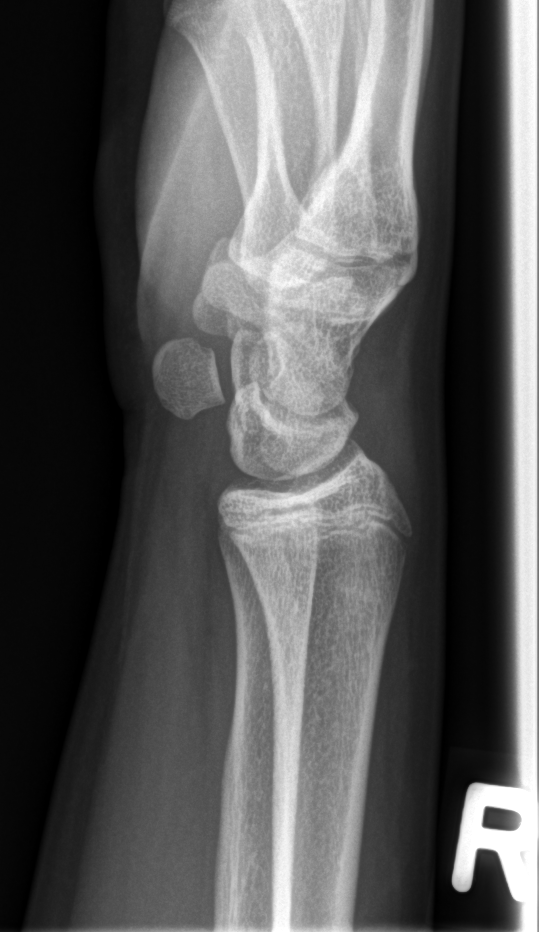
Lat projection, right wrist XR, age 15.1 y, girl.
fracture = none labeled